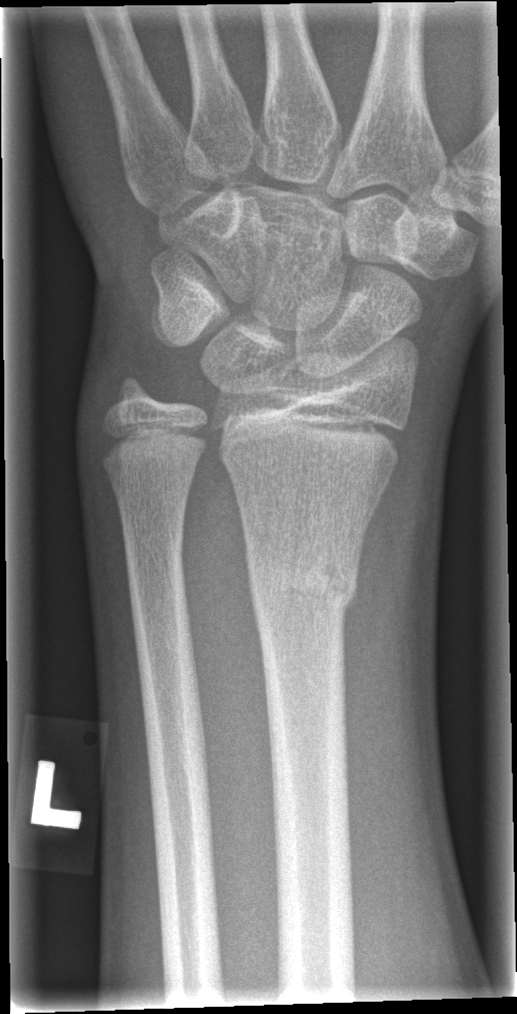

PA/AP projection | left pediatric wrist radiograph | presentation radiograph | Siemens | image 74.4 mm wide | 517 x 1014 px —
Fracture = [x1=243, y1=543, x2=360, y2=619]
AO classification = 23r-M/2.1